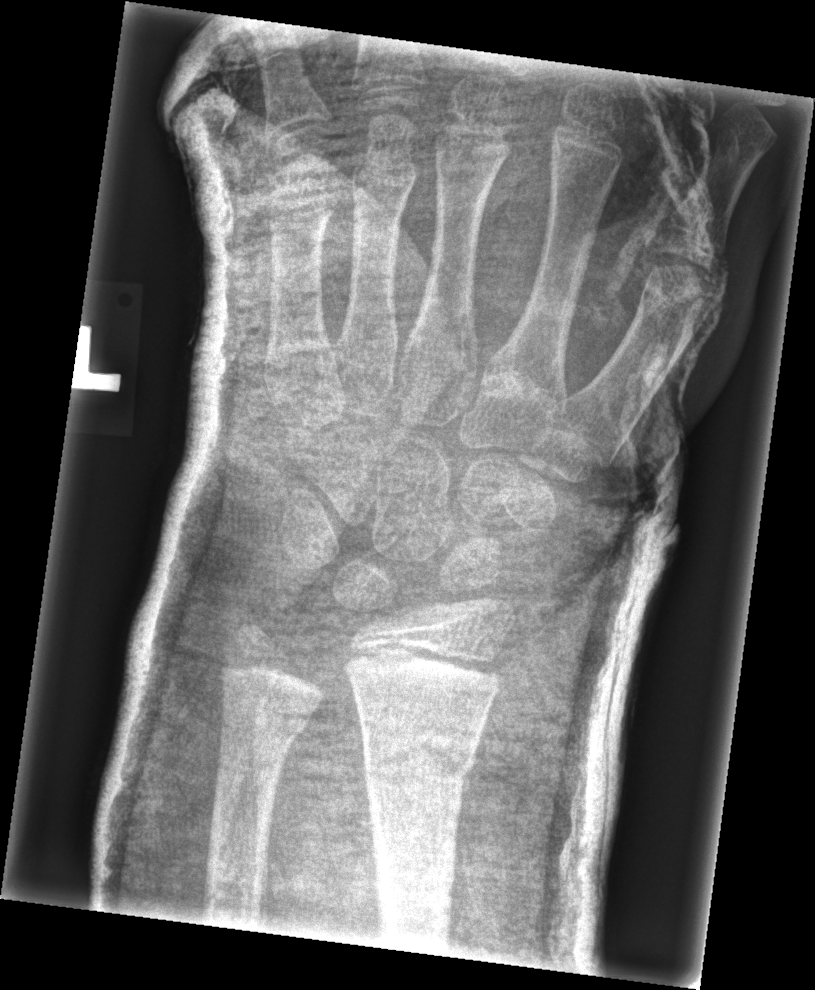 L pediatric wrist radiograph | AP view | 9.7y M | cast present
FINDINGS: Bone fractures — bbox(358, 720, 479, 797); bbox(216, 703, 314, 758).